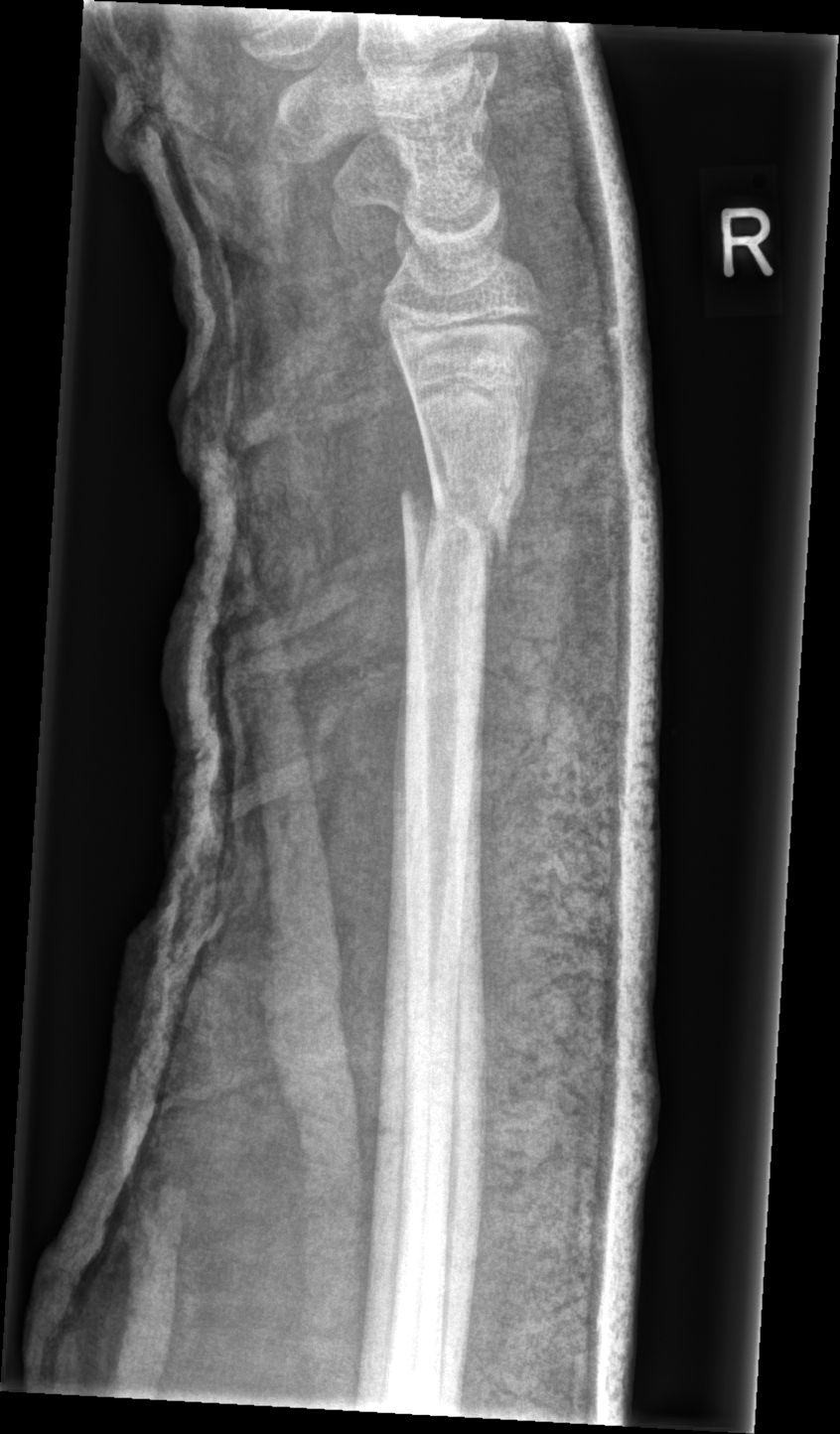
Lateral view · right wrist radiograph · 14.9-year-old boy · follow-up study · cast present.
One Fx at <394,468>-<528,572>.